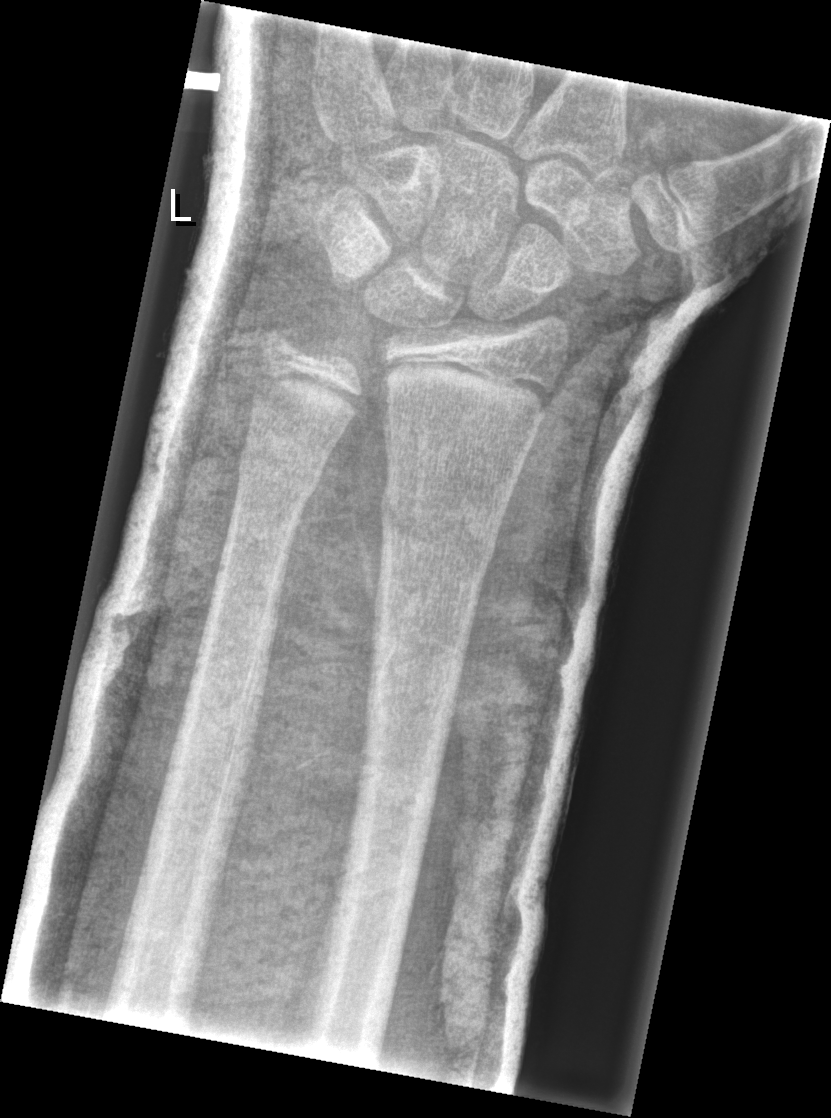
L pediatric wrist radiograph · PA/AP view · 10-year-old female · cast in situ · 831x1118.
(pixel coordinates, top-left origin, xyxy)
AO classification = 23r-M/3.1; 23u-M/2.1; 23u-E/7
Fx = 2 @ <377,477>-<500,573>, <235,434>-<326,495>